Lat view; left wrist radiograph; Siemens —

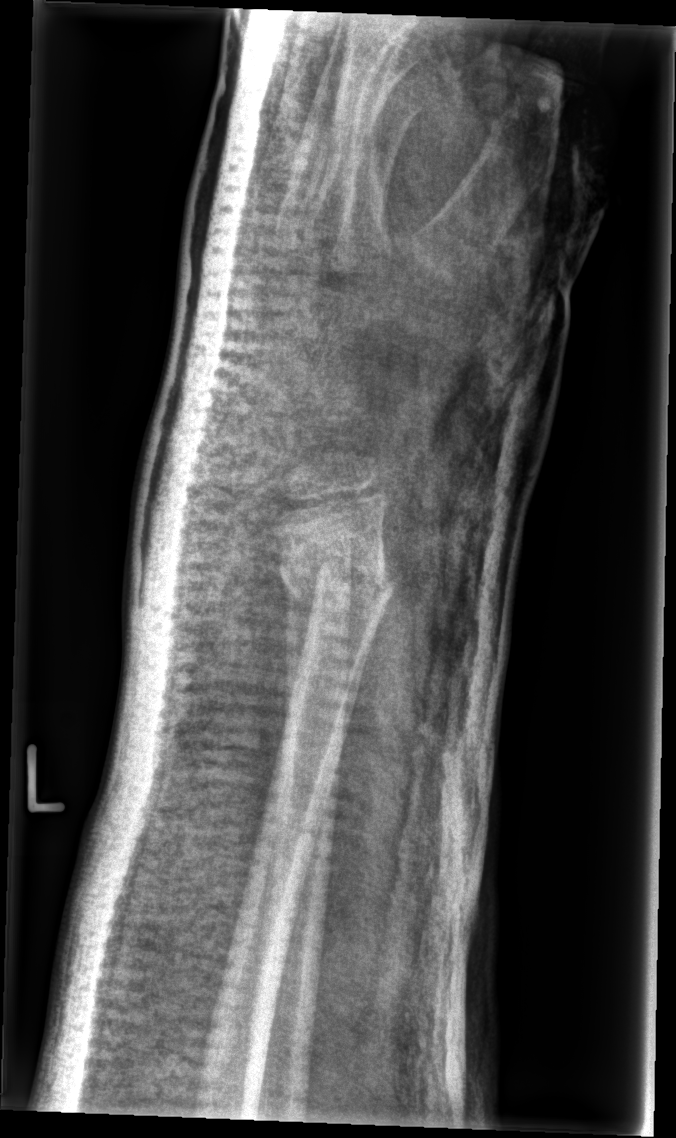

  ao: 23r-M/3.1; 23u-M/2.1
  fracture: 278,554,397,628
  periostealreaction: 283,580,318,729